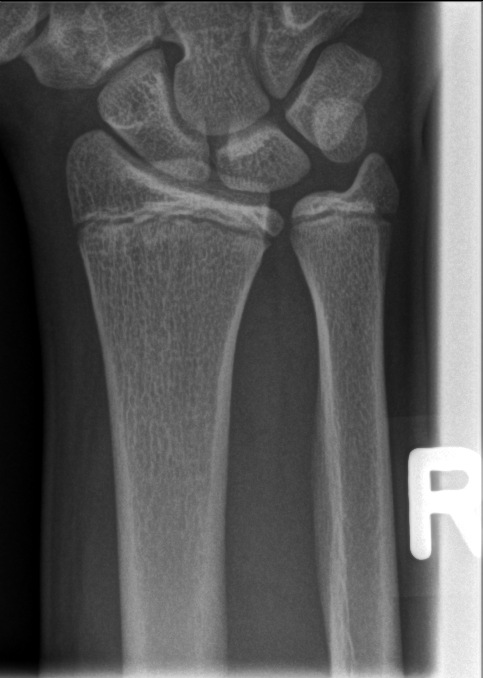 R wrist radiograph; PA/AP; 15.8-year-old boy; index exam; Siemens:
FINDINGS — No fracture annotation.